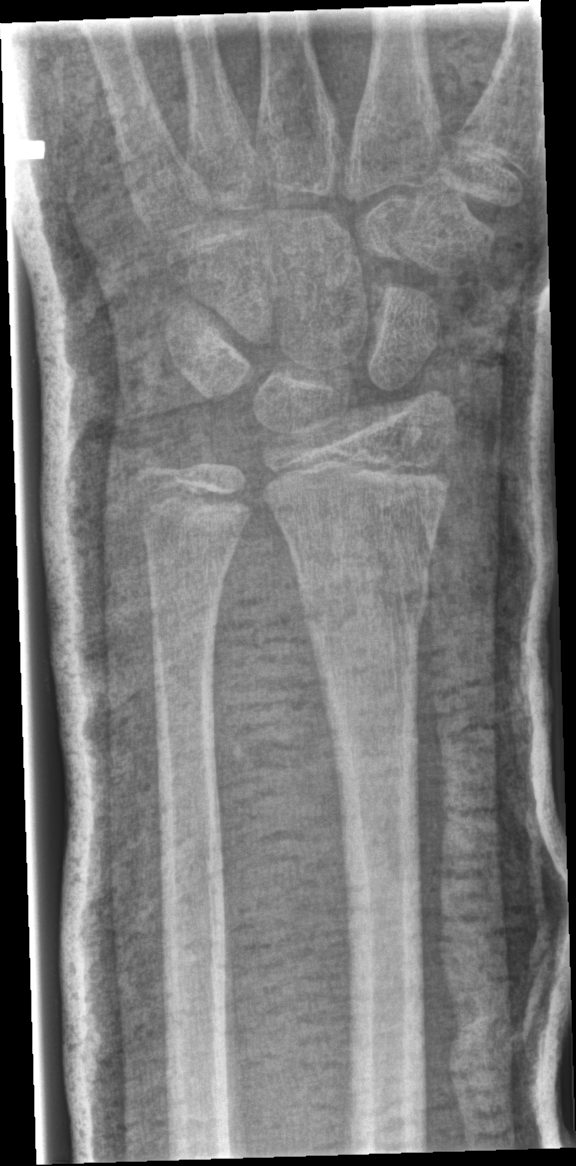 Frontal view; L pediatric wrist radiograph; pediatric patient (male, age 12.8); follow-up; 82.9 mm image width; 576 by 1166 pixels
* AO/OTA classification: 23r-M/3.1; 23u-E/7.
* Bone fracture — bbox(291, 552, 433, 636).